L pediatric wrist radiograph | posteroanterior projection | boy, 13.6 yo

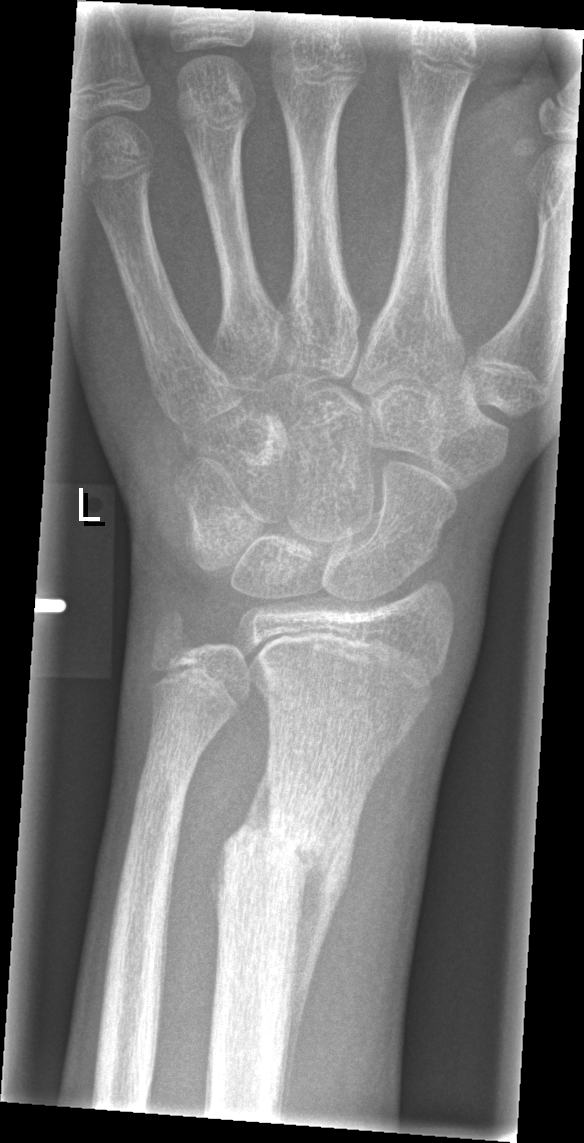
Boxes as x1,y1,x2,y2 (top-left / bottom-right, pixel units).
Periosteal new bone — 282 858 354 1123 | 236 749 272 837.
Decreased bone density (osteopenia).
Fracture: 212 812 355 914.